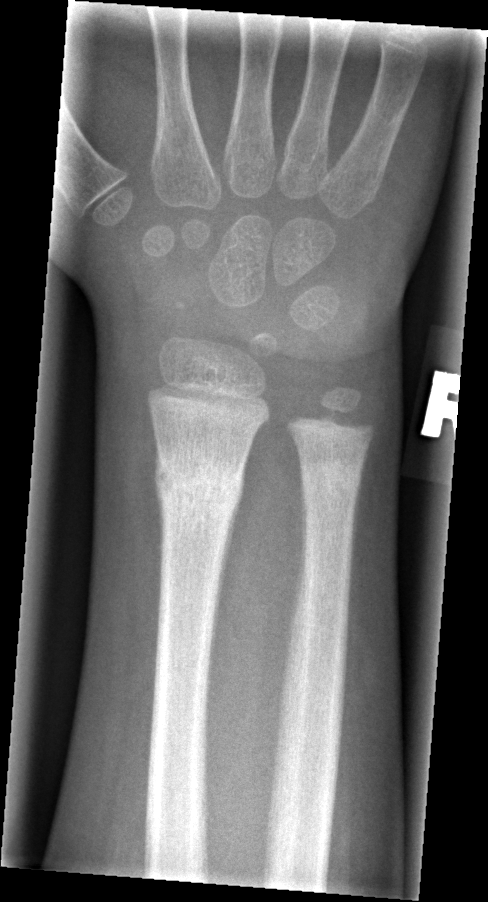 Rt wrist XR · frontal view · age 4 y, girl · image size 488x902:
FINDINGS: Fx — bbox(150, 453, 247, 521); bbox(296, 456, 366, 501). Periosteal reaction — bbox(207, 458, 247, 692); bbox(153, 438, 167, 593).